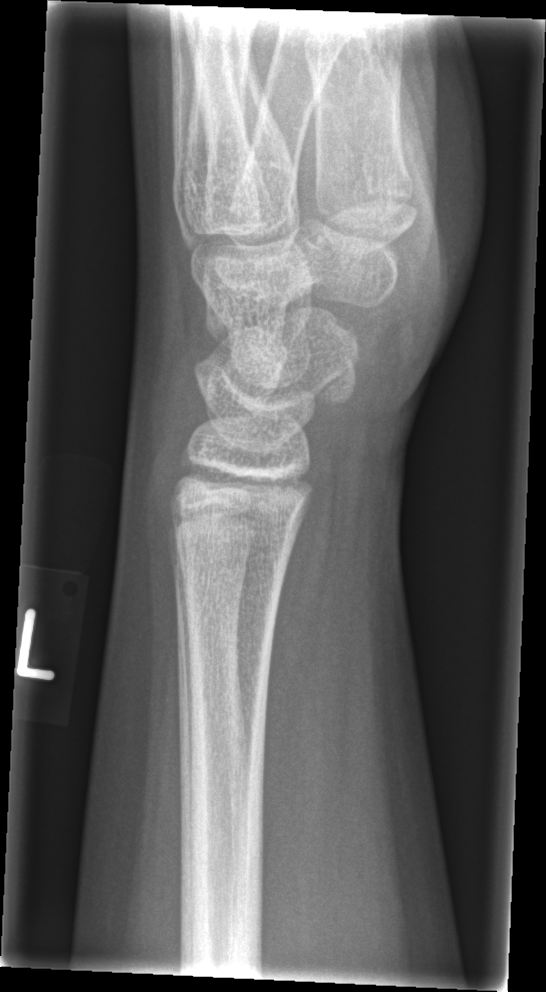

Lateral view · Lt plain radiograph of the wrist · 546x992 —
  fracture: none labeled